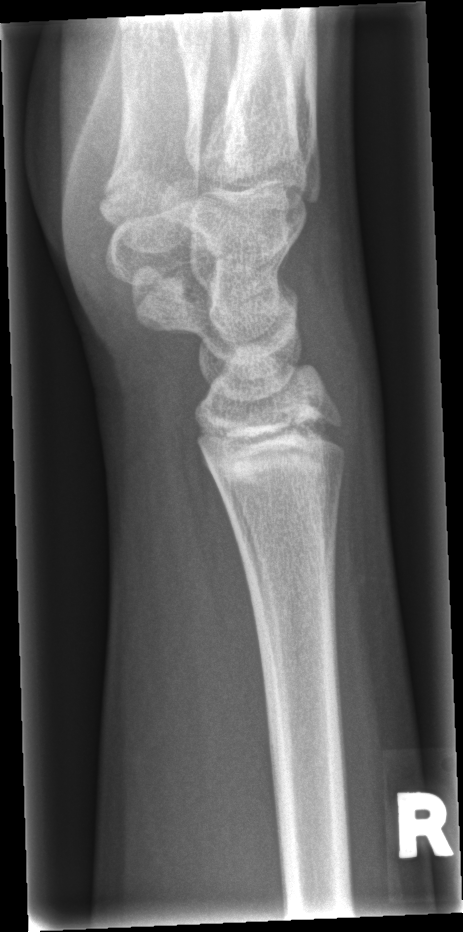
Right wrist plain film · lateral view · boy, 12.3 yo —
FINDINGS: No fracture bounding box.